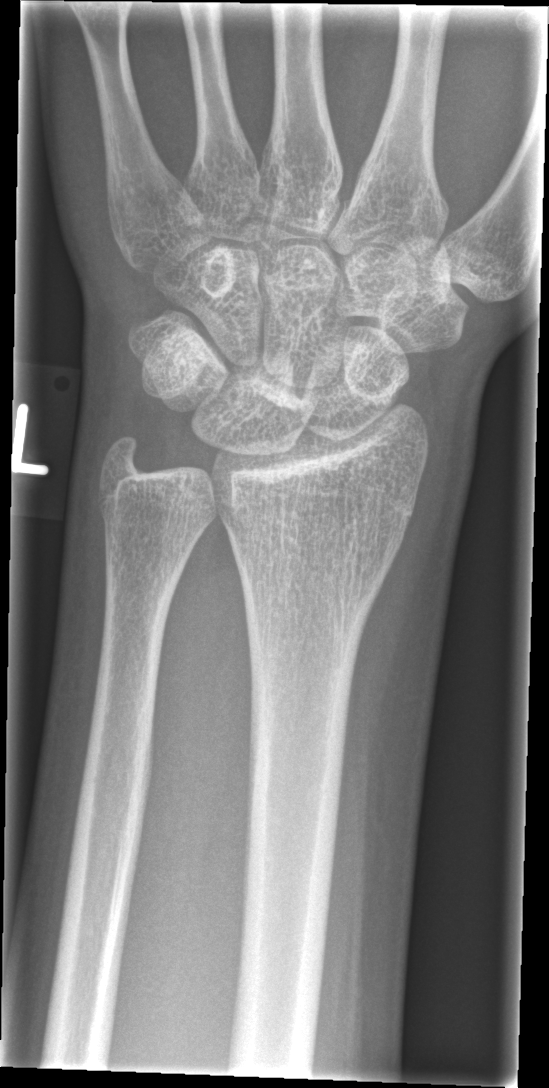
Left wrist X-ray; posteroanterior view; equivocal findings —
{
  "ao": "23r-M/2.1",
  "fracture": "present but not clearly seen in this view"
}